Right wrist X-ray, posteroanterior projection, 14.3-year-old male, presentation radiograph, image width 82.2 mm.
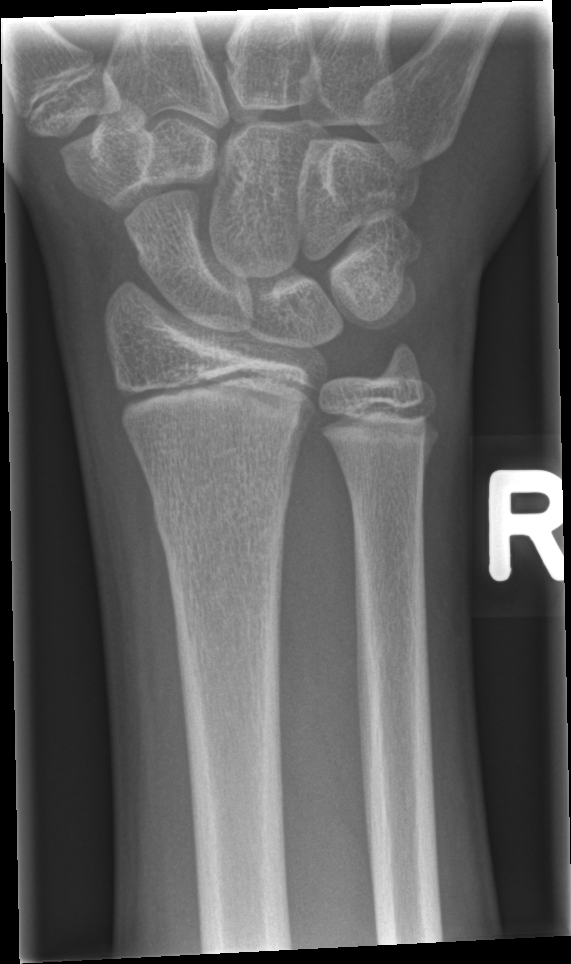

(bounding boxes in image-pixel xyxy)
Q: What is the AO/OTA classification?
A: Fracture classified AO/OTA 23r-M/2.1
Q: Locate any fractures.
A: Bone fracture identified at [x1=150, y1=486, x2=291, y2=543]